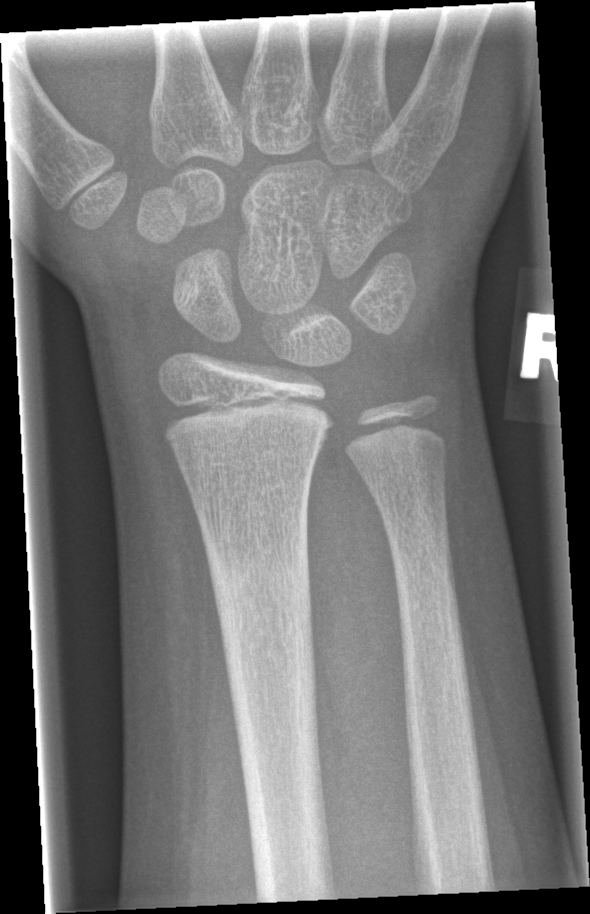 R wrist XR | PA projection.
Fracture: (205, 536, 318, 626). AO/OTA classification: 23r-M/2.1.